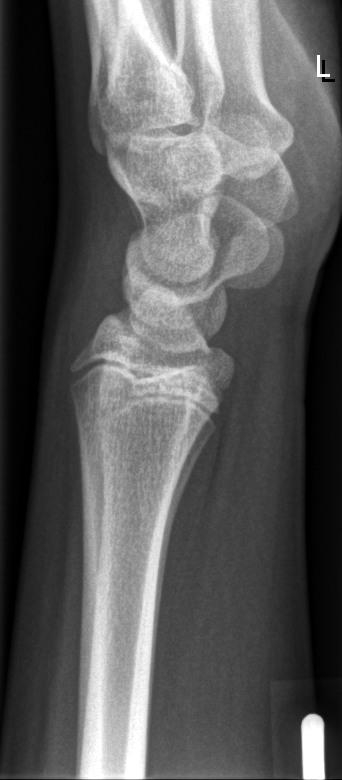

Lt plain radiograph of the wrist | lateral projection | 342 x 780 px:
Fx: none.